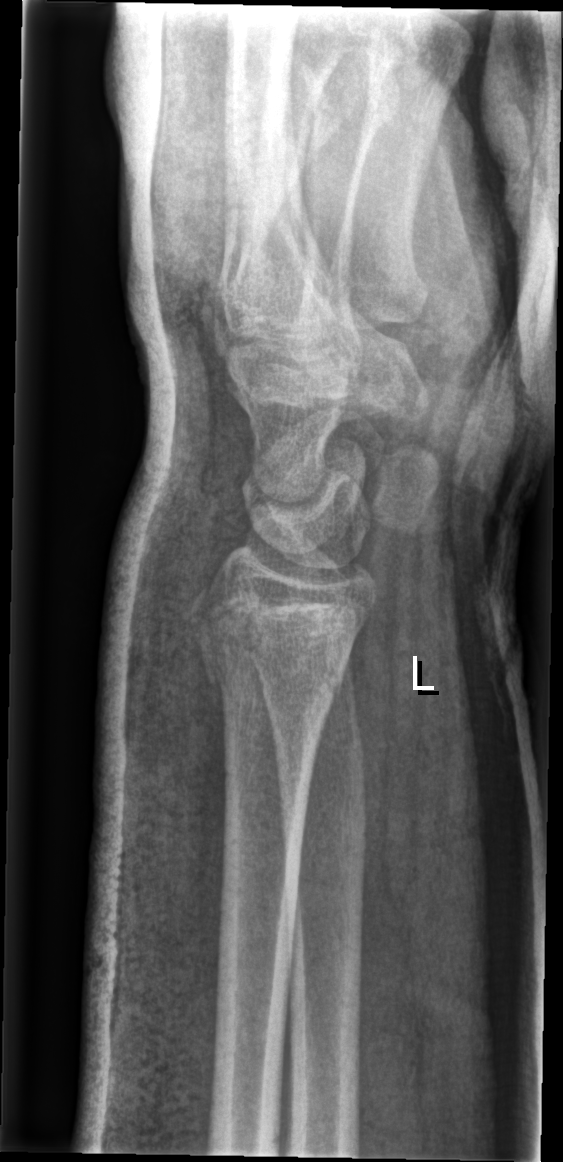

L pediatric wrist radiograph, lat, cast present —
ao: 23r-M/3.1
fracture: 1 @ (left=186, top=625, right=354, bottom=701)